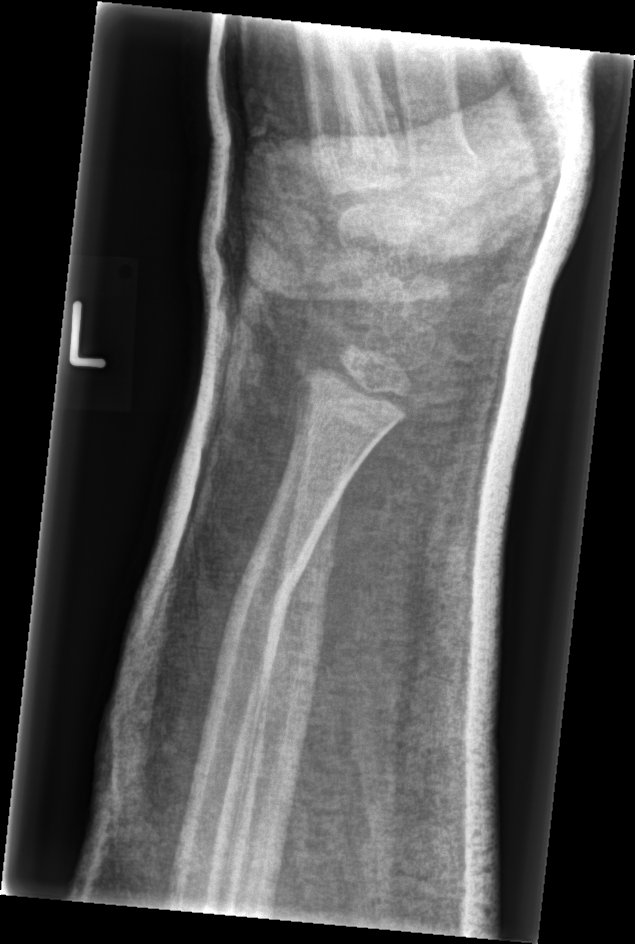

L pediatric wrist radiograph · lateral · imaged through cast
Fx = 1 @ [231, 561, 302, 619]
AO classification = 23-M/2.1